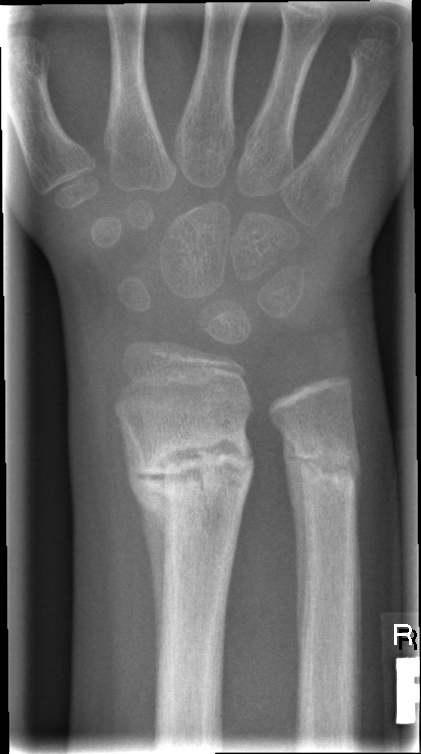
Posteroanterior; right wrist X-ray.
Pixel coordinates, top-left origin, xyxy.
Two Fx at 127,426,256,511 | 286,435,365,495.
Periosteal new bone identified at 119,415,167,691; 284,433,308,665.
Osteopenia.